Lat view, right wrist radiograph, girl, 13.1 yo 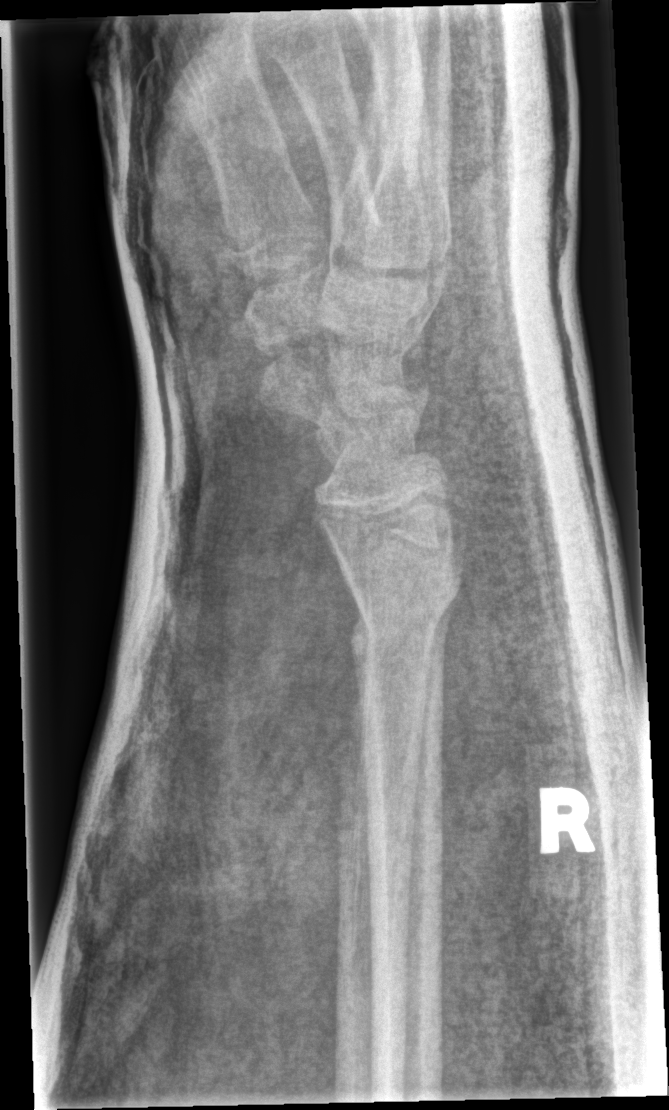
fracture = 1 @ (346, 570, 465, 658)